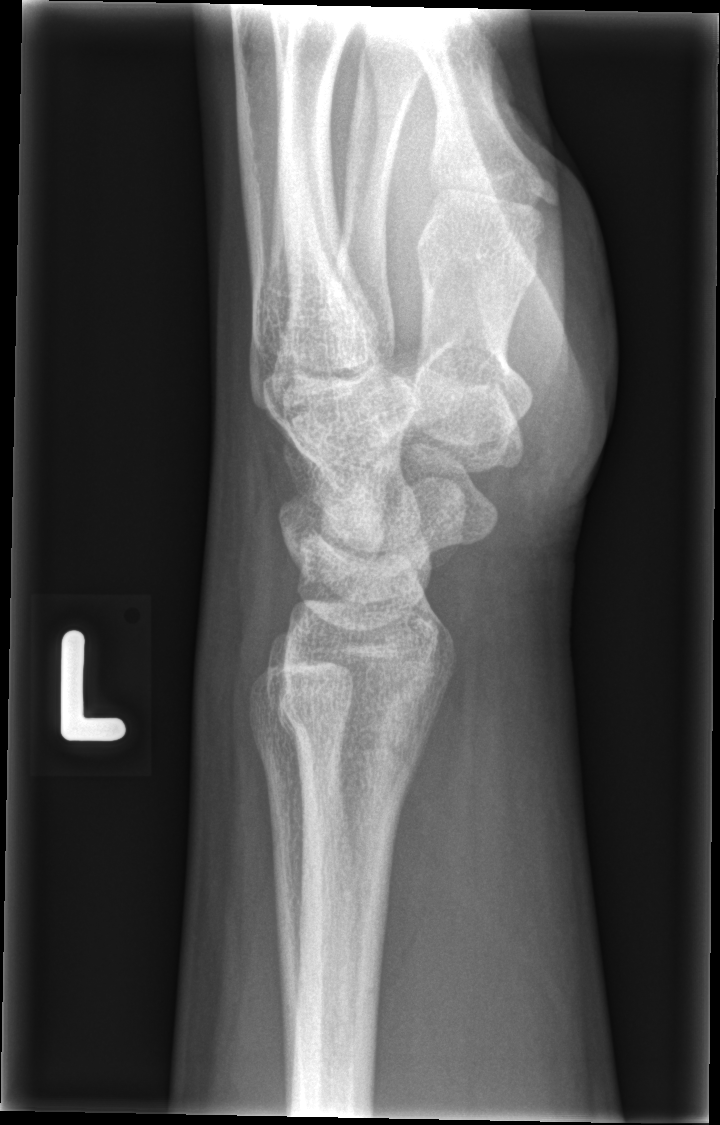 Lt wrist plain film, lat projection, 15.3-year-old male
* Bounding boxes in image-pixel xyxy.
* Bone fracture: 264 664 434 770.
* AO/OTA classification: 23r-M/2.1.